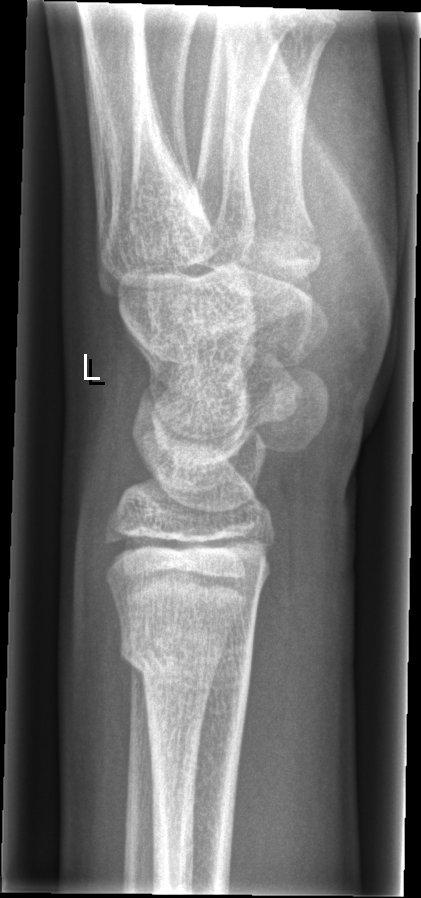

Lt plain radiograph of the wrist; lateral view; 11.9y M; acquired on Siemens:
One Fx at (113, 624, 259, 693).